Right wrist plain film; AP projection; 595 x 926 px. 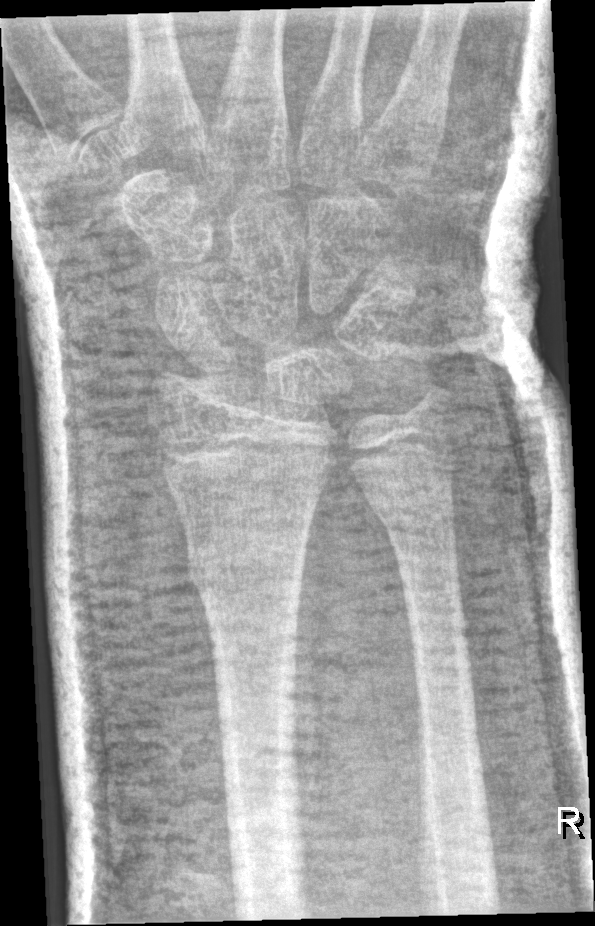

fracture: 2 @ [x1=183, y1=531, x2=307, y2=610]; [x1=364, y1=483, x2=463, y2=536]
ao: 23-M/2.1